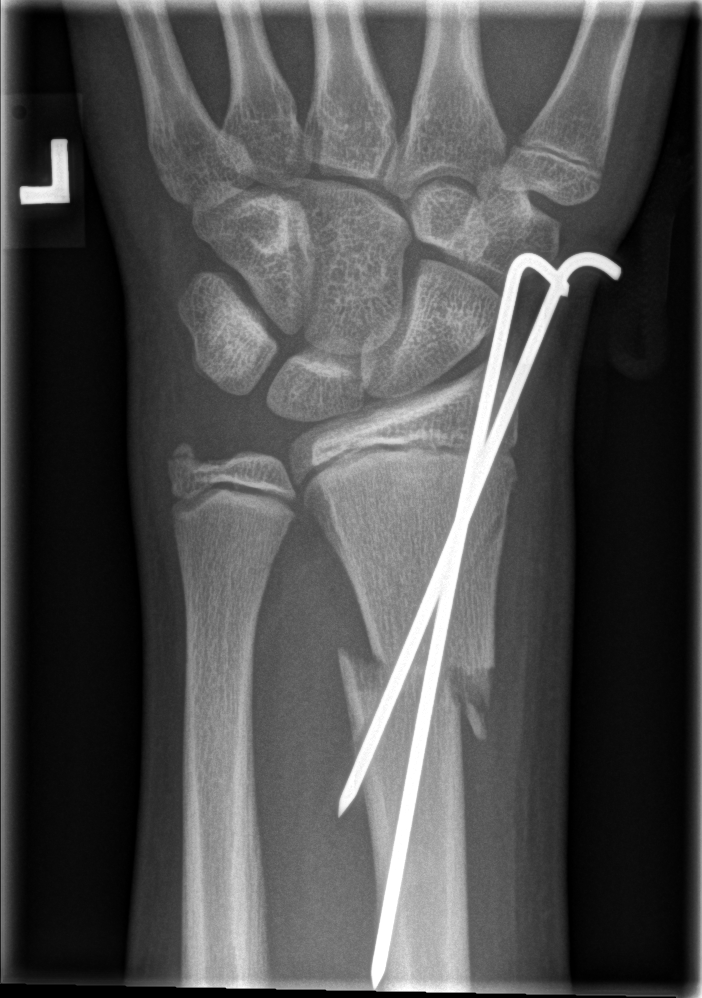

AP; Lt wrist radiograph; 12.7-year-old male:
- Boxes as x1,y1,x2,y2 (top-left / bottom-right, pixel units).
- Fractures — (334, 635, 497, 740); (160, 431, 214, 486).
- AO/OTA classification: 23r-M/3.1; 23u-E/7.
- One metallic implant at (334, 251, 623, 991).